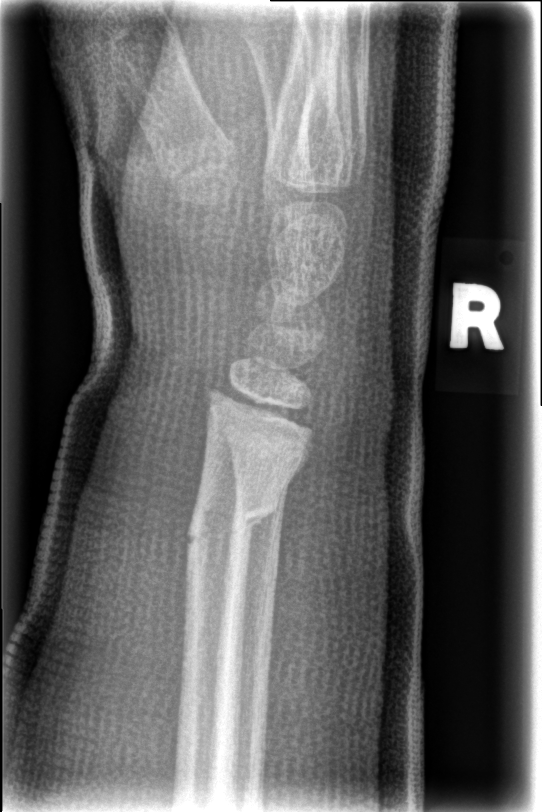 Lateral, Rt wrist plain film, cast in situ:
Q: Is there a fracture?
A: Bone fracture: 184,485,285,559